Right wrist radiograph; AP view; 13.7-year-old boy; initial study:

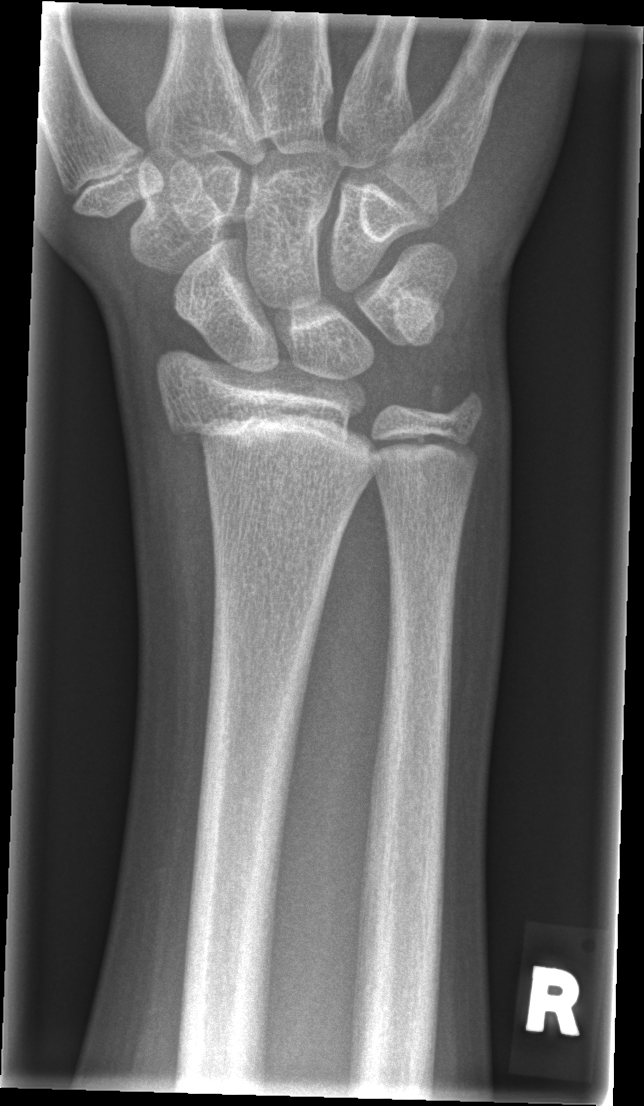 bone fracture: 2 @ (left=161, top=402, right=385, bottom=471), (left=424, top=374, right=490, bottom=434)
AO code: 23r-E/1; 23u-E/7